Frontal projection · right wrist XR · 12.3y M · in cast 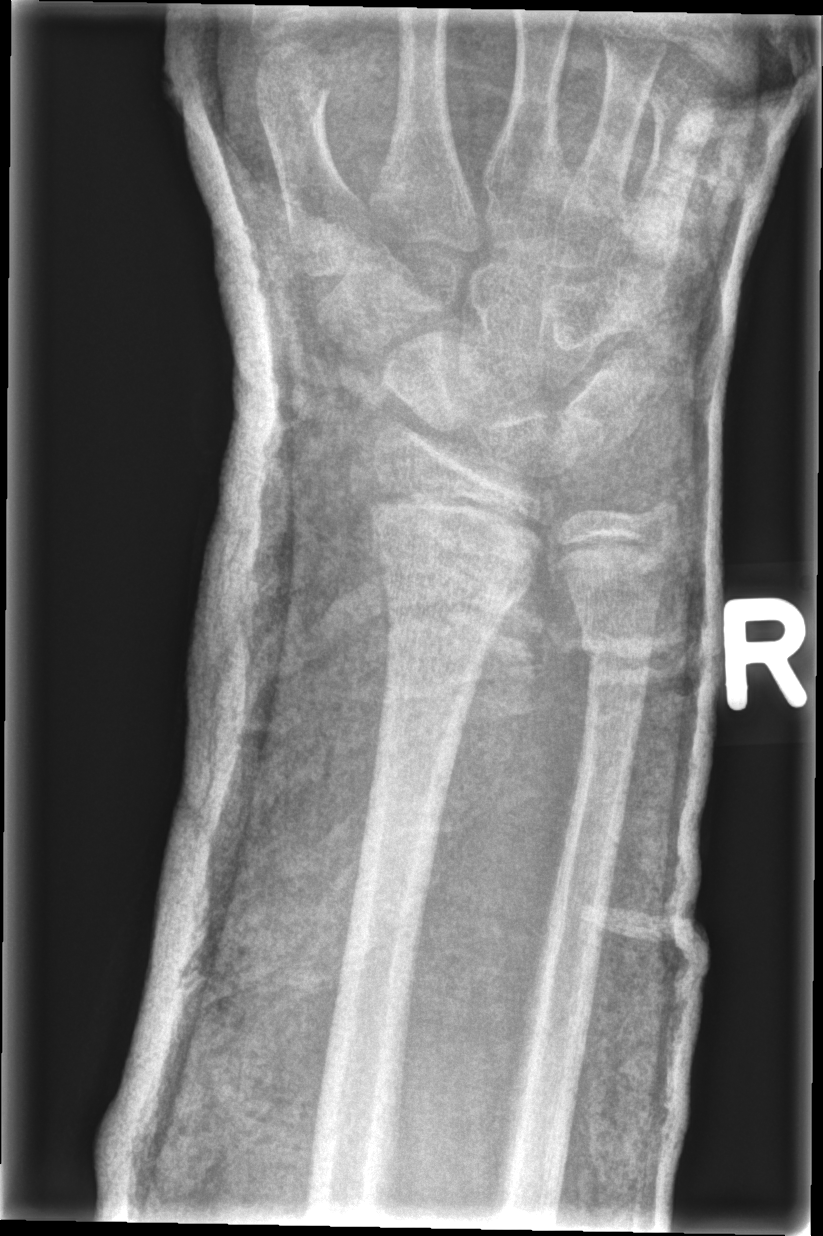 Q: What is the AO/OTA classification?
A: Fracture classified AO/OTA 23r-E/2.1; 23u-M/2.1
Q: Is there a fracture?
A: Two fractures at 367 514 535 617; 579 625 658 690